Lat | left wrist pediatric wrist radiograph | index exam | acquired on Siemens | image 78.2 mm wide | 543 x 982 px 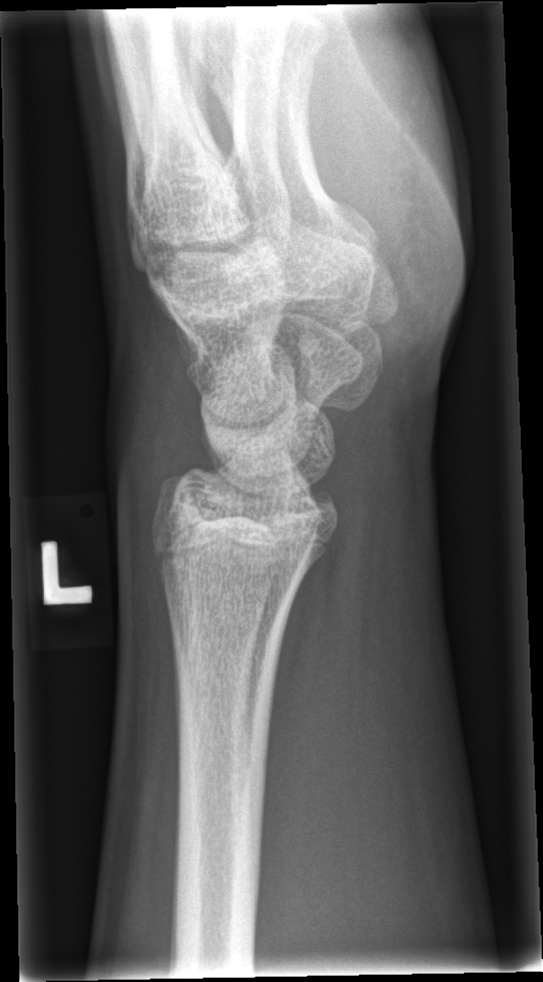 Fx: none labeled